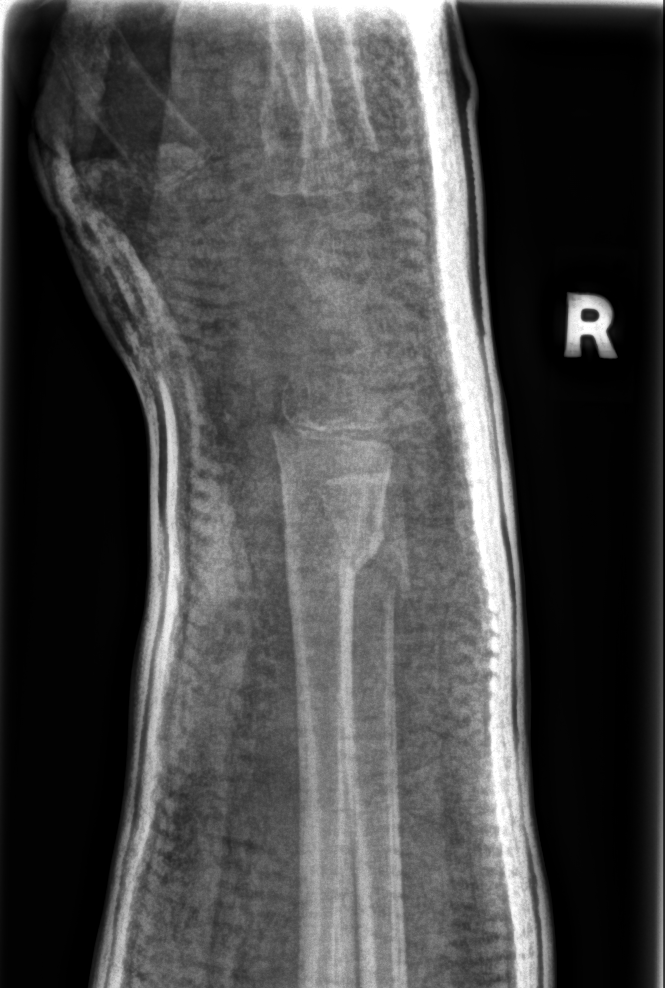 Lateral projection · right pediatric wrist radiograph · cast in situ · 665 by 988 pixels:
Findings: (boxes as x1,y1,x2,y2 (top-left / bottom-right, pixel units)) Fracture classified AO/OTA 23r-M/2.1; 23u-M/3.1. Fracture identified at <282,496>-<393,590>; <337,530>-<415,609>.